Right wrist radiograph; lat view 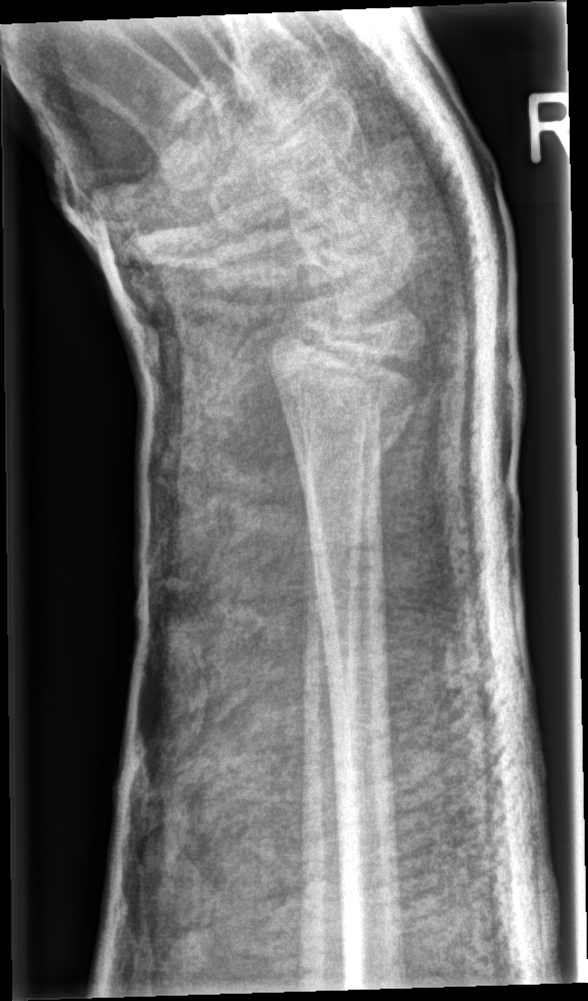

  ao: 23r-M/3.1; 23u-E/7
  fracture: <270,341>-<424,459>